Left wrist radiograph, lat projection, 15.3-year-old female 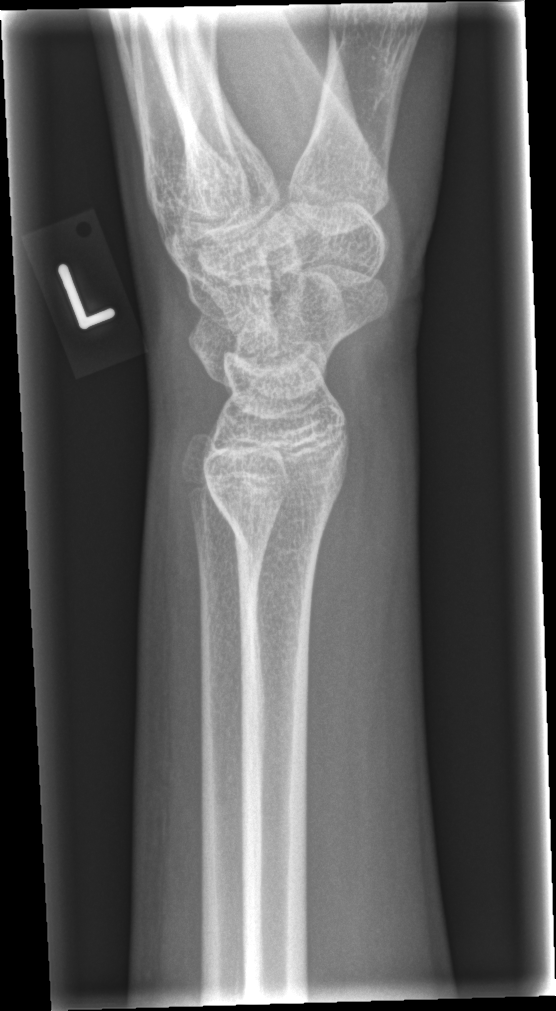
Fracture identified at [214, 491, 336, 563].
Fracture classified AO/OTA 23r-M/2.1.